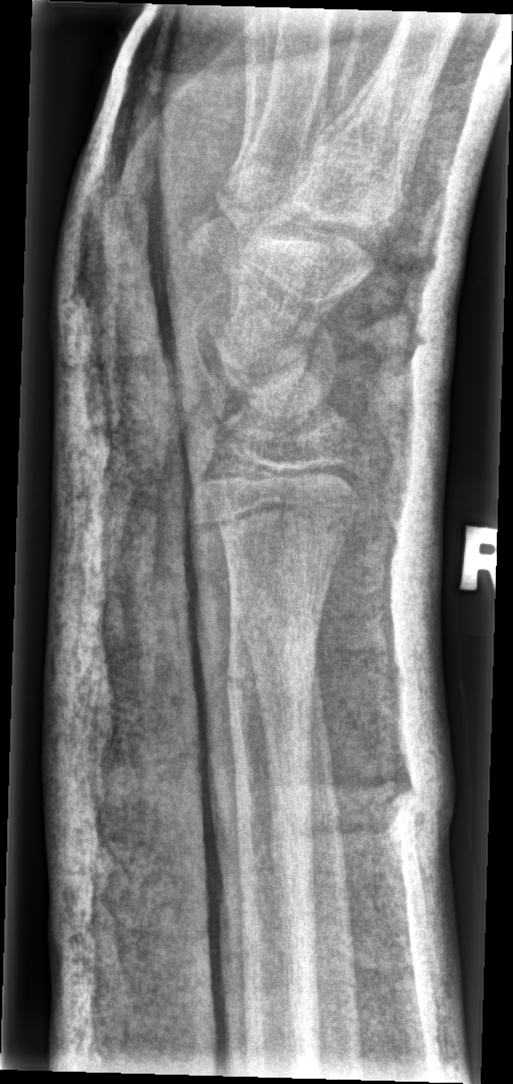

R plain radiograph of the wrist · lateral projection · cast present:
(boxes as x1,y1,x2,y2 (top-left / bottom-right, pixel units))
AO/OTA = 23r-M/3.1
Fracture = 1 @ 221 643 268 708